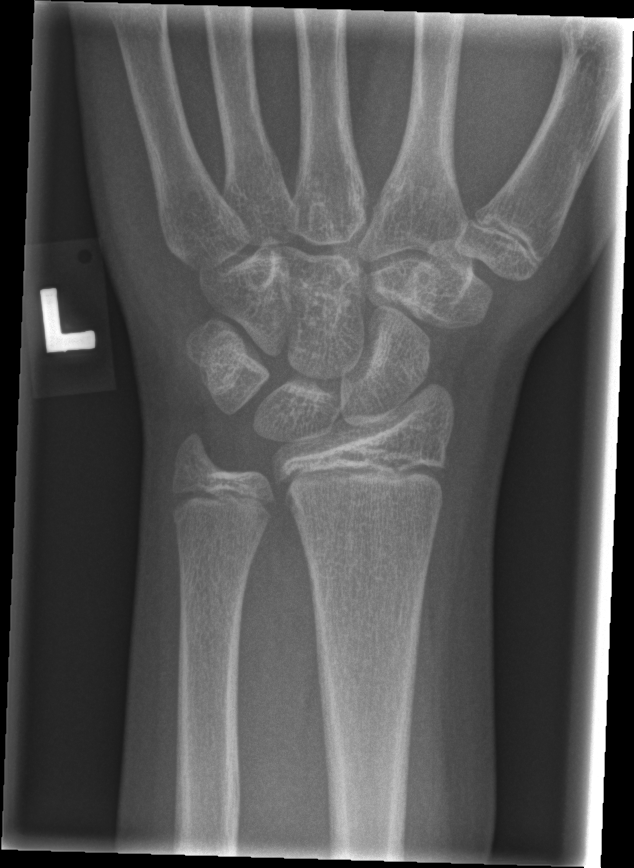 L wrist plain film; frontal projection; presentation radiograph; Siemens.
{"fracture": "none labeled"}